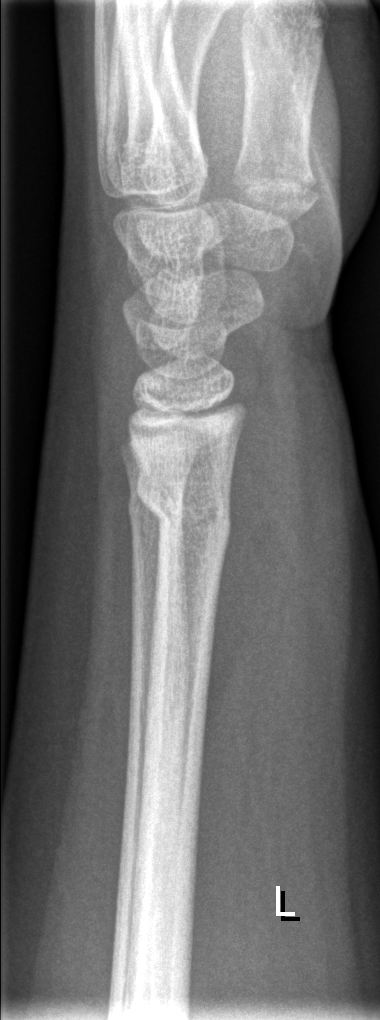

Lat projection; L wrist radiograph; image width 54.7 mm
* Bounding boxes in image-pixel xyxy.
* AO/OTA classification: 23r-M/3.1; 23u-M/2.1.
* Two bone fractures at 136 466 233 535 | 125 486 187 543.
* Pronator quadratus fat-pad sign: 196 353 297 718.